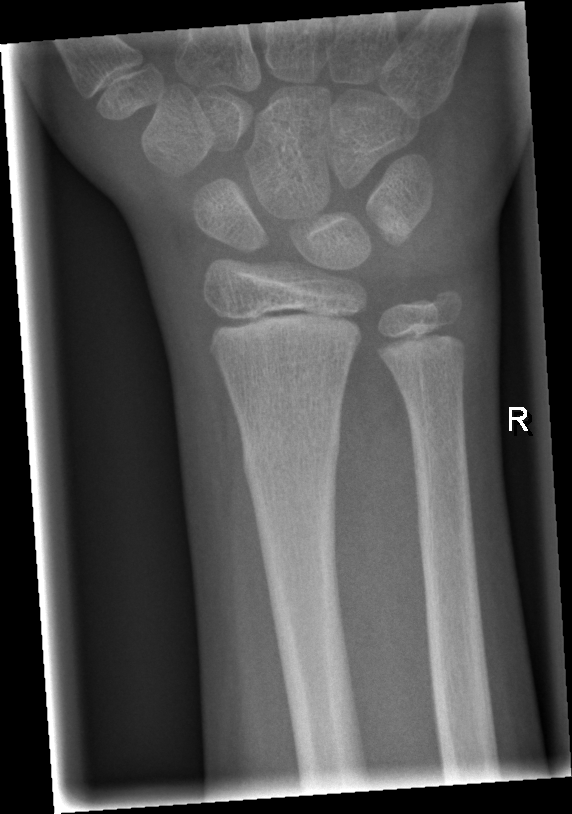 PA view | Rt wrist radiograph | 7.8-year-old female | index exam | 572x814.
Fx identified at [x1=239, y1=417, x2=344, y2=489]. AO/OTA classification: 23r-M/2.1.